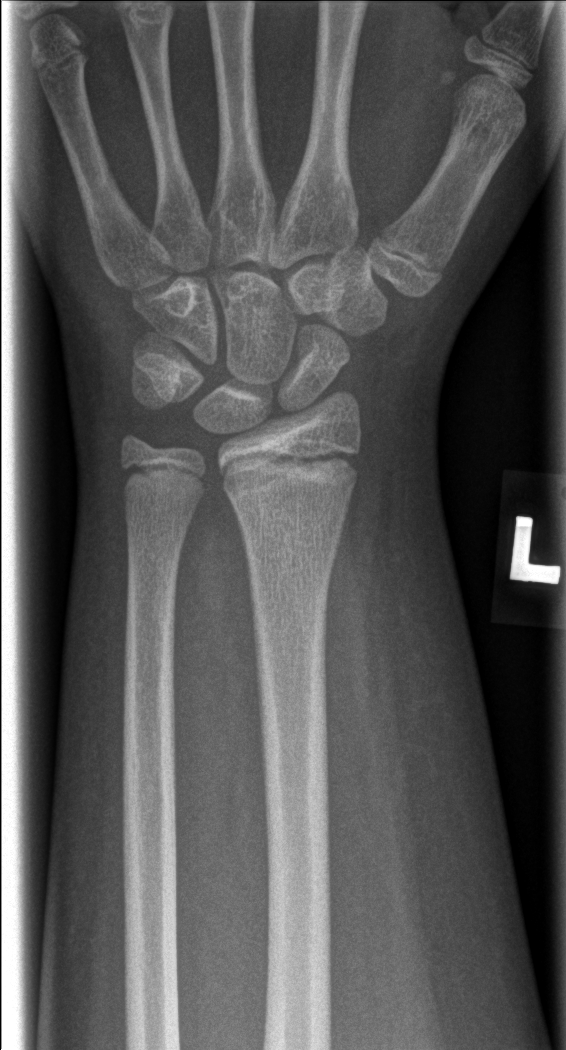 L pediatric wrist radiograph · PA projection · initial study · image size 566x1050
- No fracture bounding box.